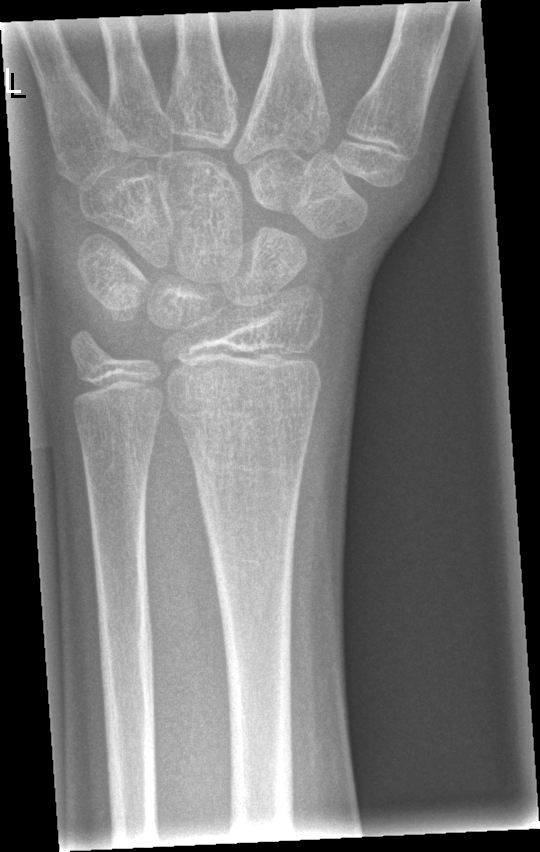 Lt wrist radiograph; AP view; index exam.
fracture: present but not clearly seen in this view
ao: 23r-M/2.1